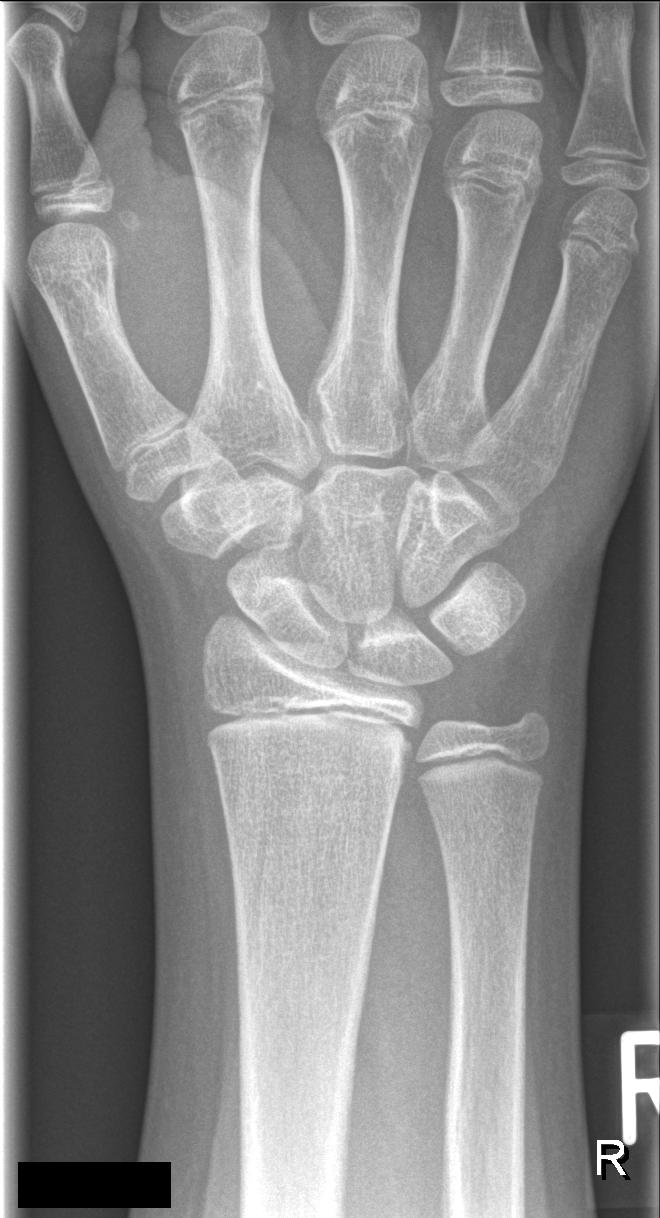 PA/AP view | right wrist XR | 95.0 mm image width —
Findings: No fracture bounding box.